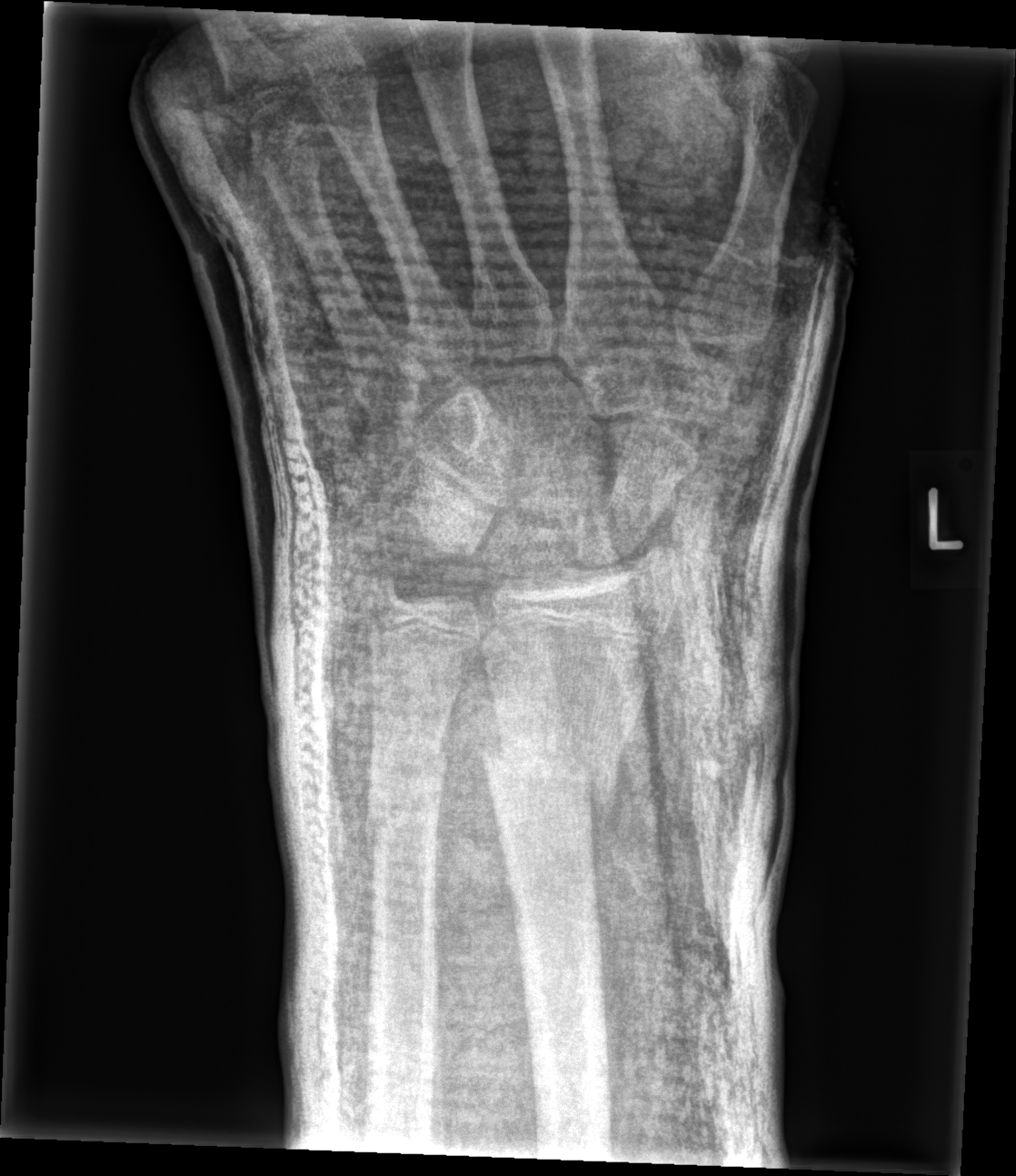
Posteroanterior projection · left plain radiograph of the wrist · imaged through cast · image width 161.0 mm · 1016x1176 —
(boxes as x1,y1,x2,y2 (top-left / bottom-right, pixel units))
AO classification: 23-M/3.1; 23u-E/7
Fx: 2 @ 475 716 619 852; 374 732 451 852